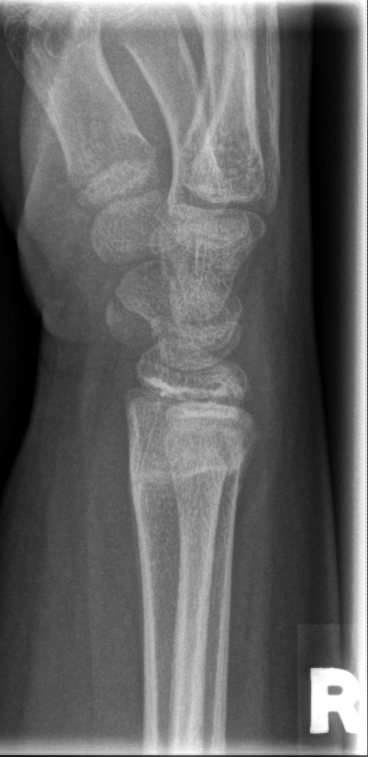

Lat view; right pediatric wrist radiograph.
• One periosteal new bone at bbox(128, 467, 145, 692).
• Fracture classified AO/OTA 23r-M/3.1.
• Fx: bbox(124, 420, 257, 503).